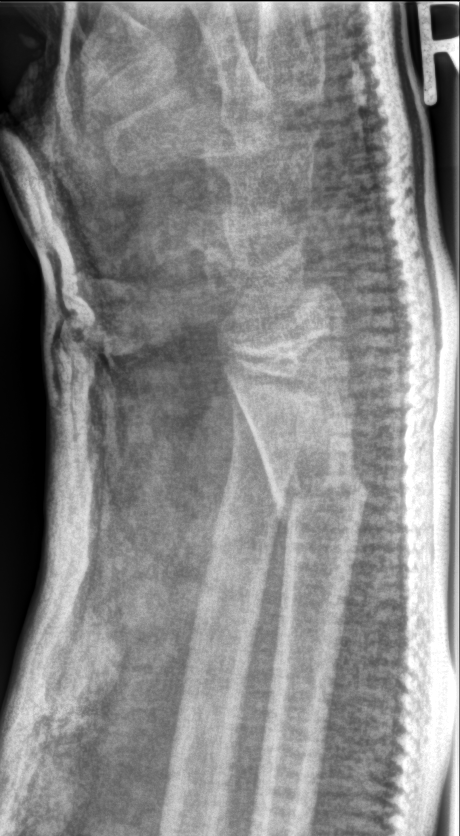

Right wrist XR; lateral view; girl, 11.1 yo; subsequent exam; cast present; 460x836 —
Bone fracture identified at bbox(264, 448, 372, 531).